Lt wrist X-ray; posteroanterior view; pediatric patient (male, age 8.6); subsequent exam; image width 84.1 mm.

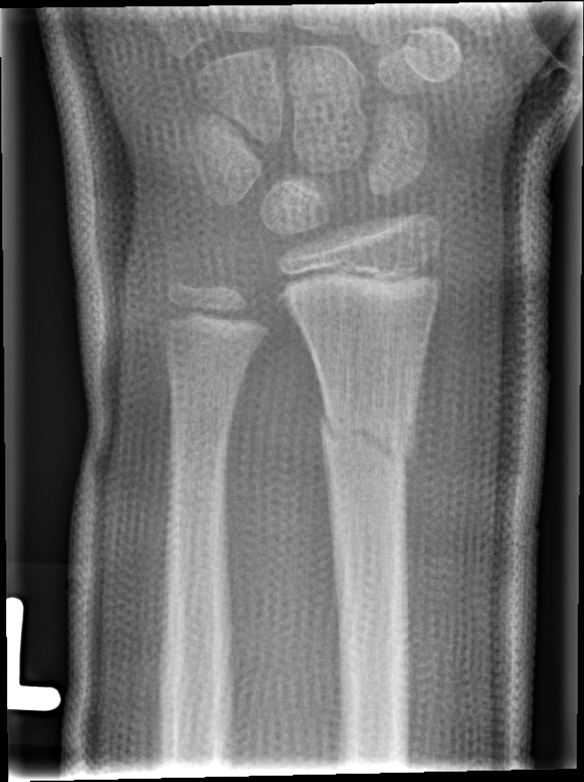 {"_coords": "bounding boxes in image-pixel xyxy", "fracture": "[x1=316, y1=397, x2=419, y2=475]", "ao": "23r-M/3.1"}